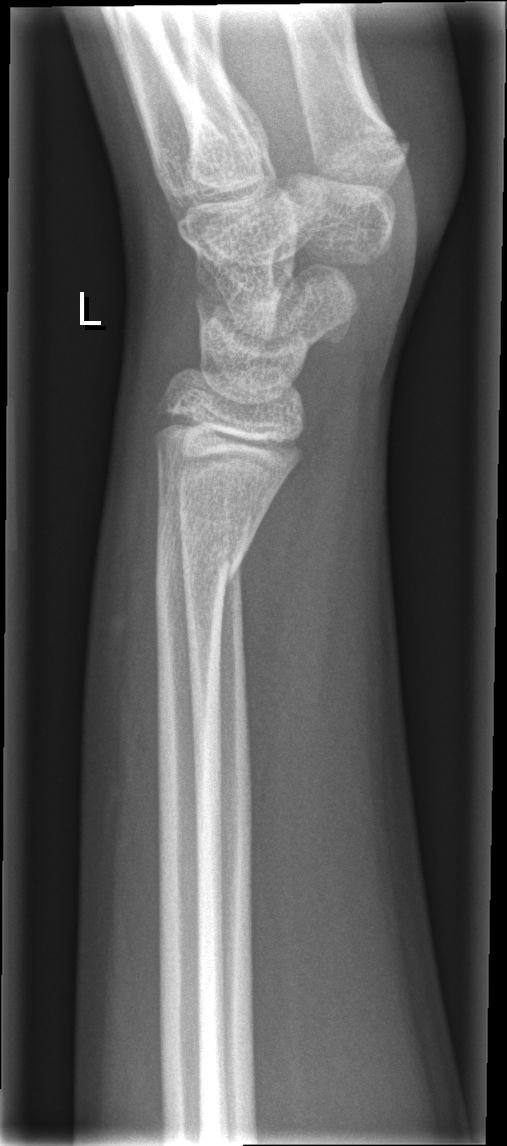

L wrist X-ray | lateral projection.
* Boxes as x1,y1,x2,y2 (top-left / bottom-right, pixel units).
* Fx: <152,531>-<245,598>.
* AO code 23-M/2.1.